PA, left wrist pediatric wrist radiograph, 12.4-year-old female, cast present: 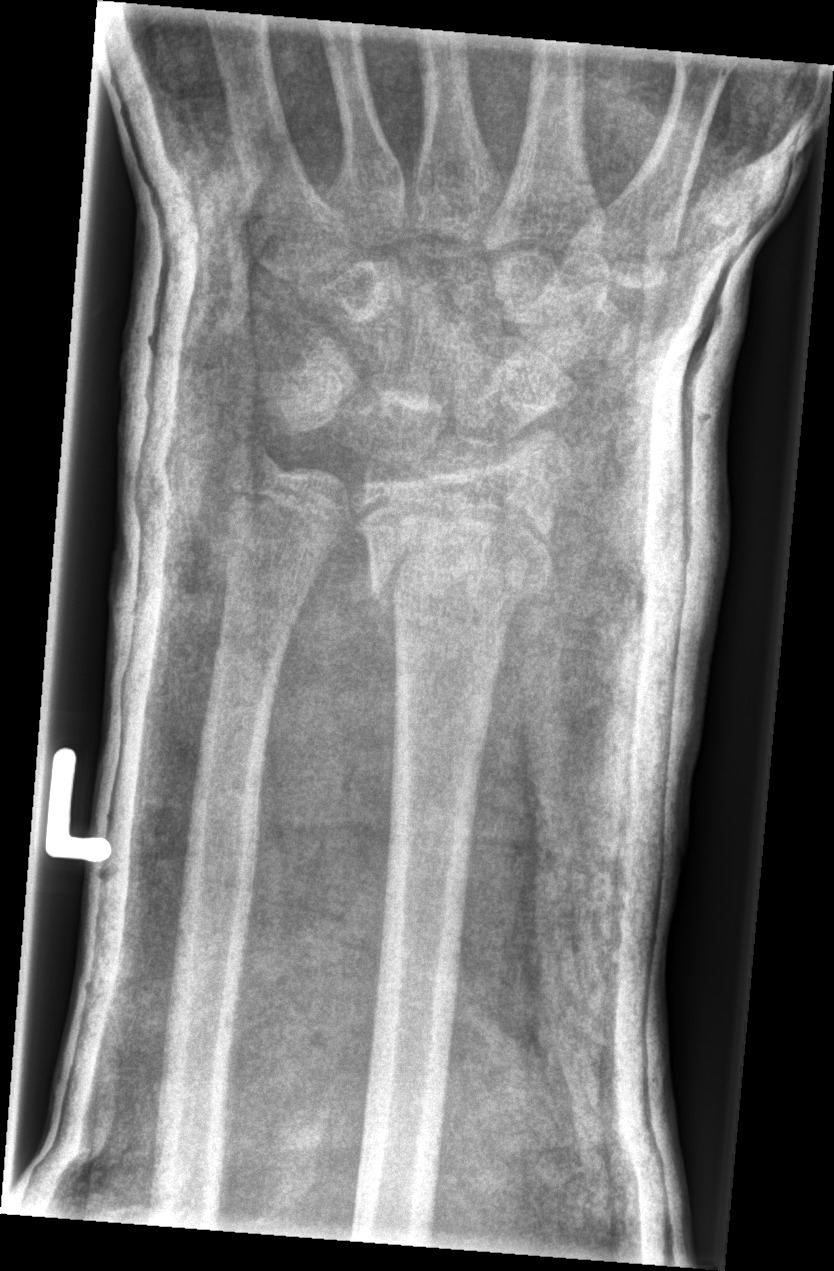

Q: Locate any fractures.
A: Fracture — 364,506,559,610
Q: AO code?
A: Fracture classified AO/OTA 23r-M/3.1; 23u-E/7